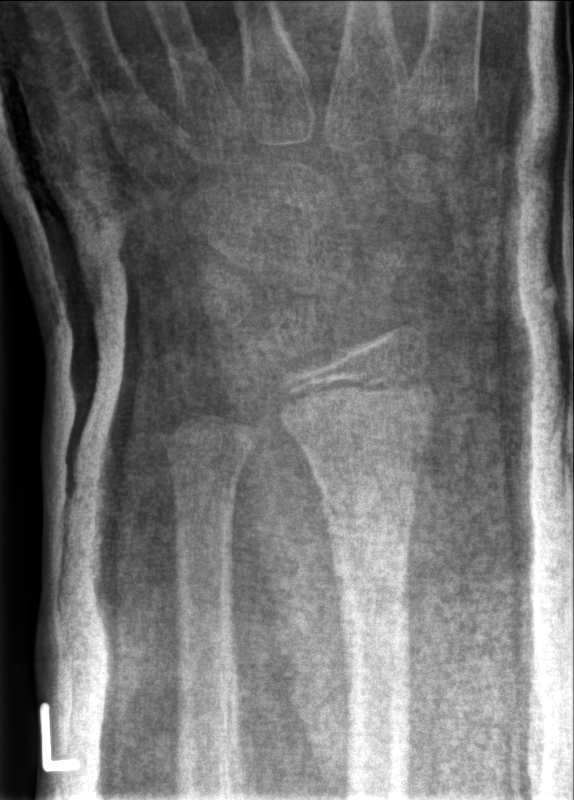

Left wrist pediatric wrist radiograph · PA projection · 9.1-year-old boy · follow-up · cast present · acquired on Siemens —
fracture: 1 @ bbox(315, 469, 421, 539)
AO code: 23r-M/3.1